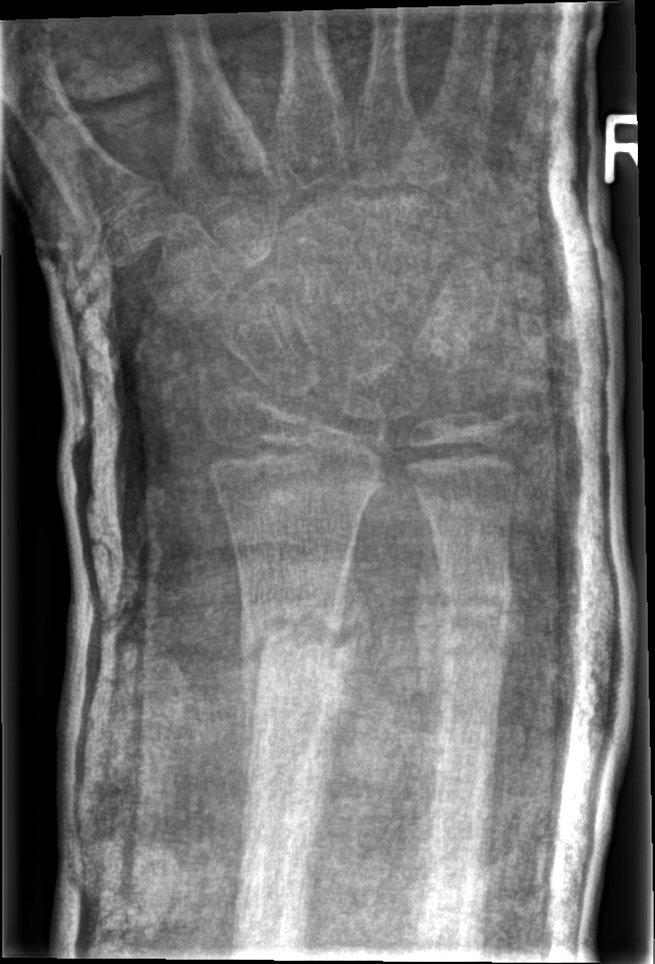 Frontal, right plain radiograph of the wrist, cast in situ, 655 x 964 px
Q: Is there a fracture?
A: Bone fracture: 237,591,355,687; 437,571,519,642